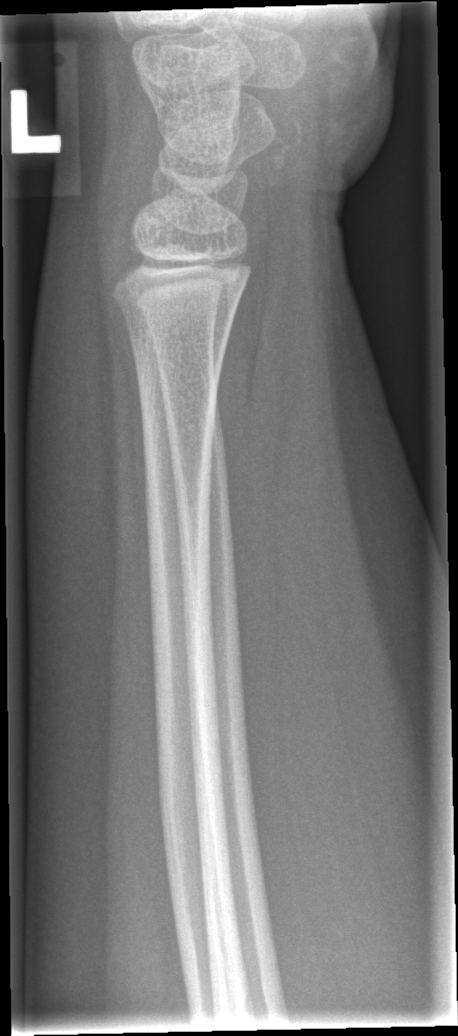
Lt wrist X-ray, lat view, initial study.
Fracture: none labeled